R wrist X-ray | lat view | girl, 8.8 yo:
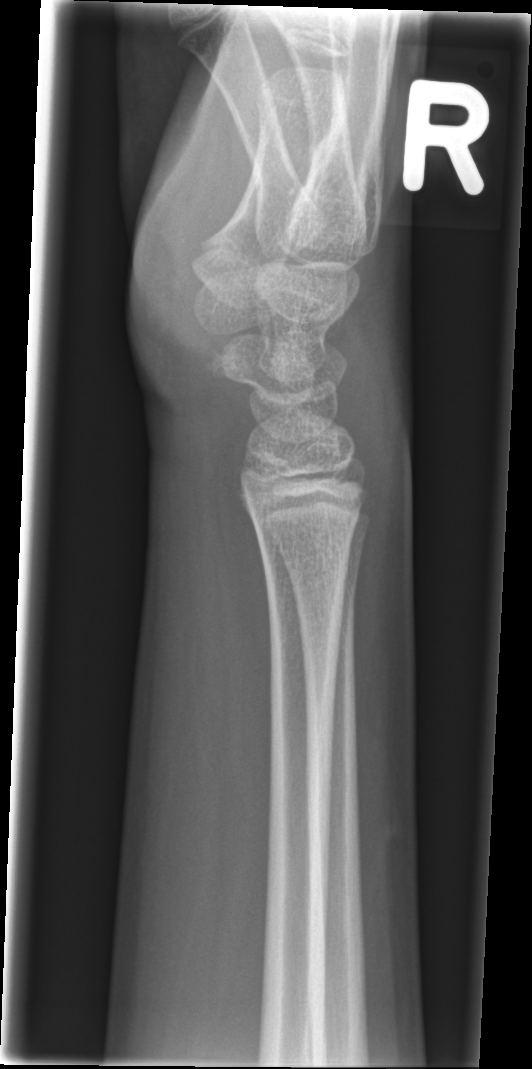 {"fracture": "none labeled"}